Left wrist plain film | lateral view | age 8 y, boy | acquired on Siemens | 420x780 —
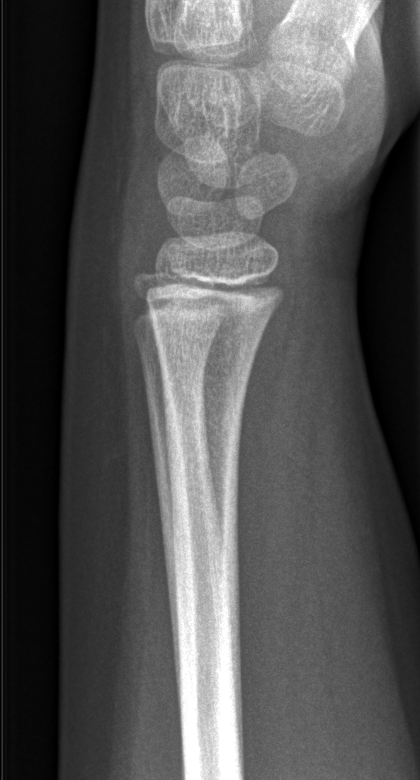 Fx: none labeled